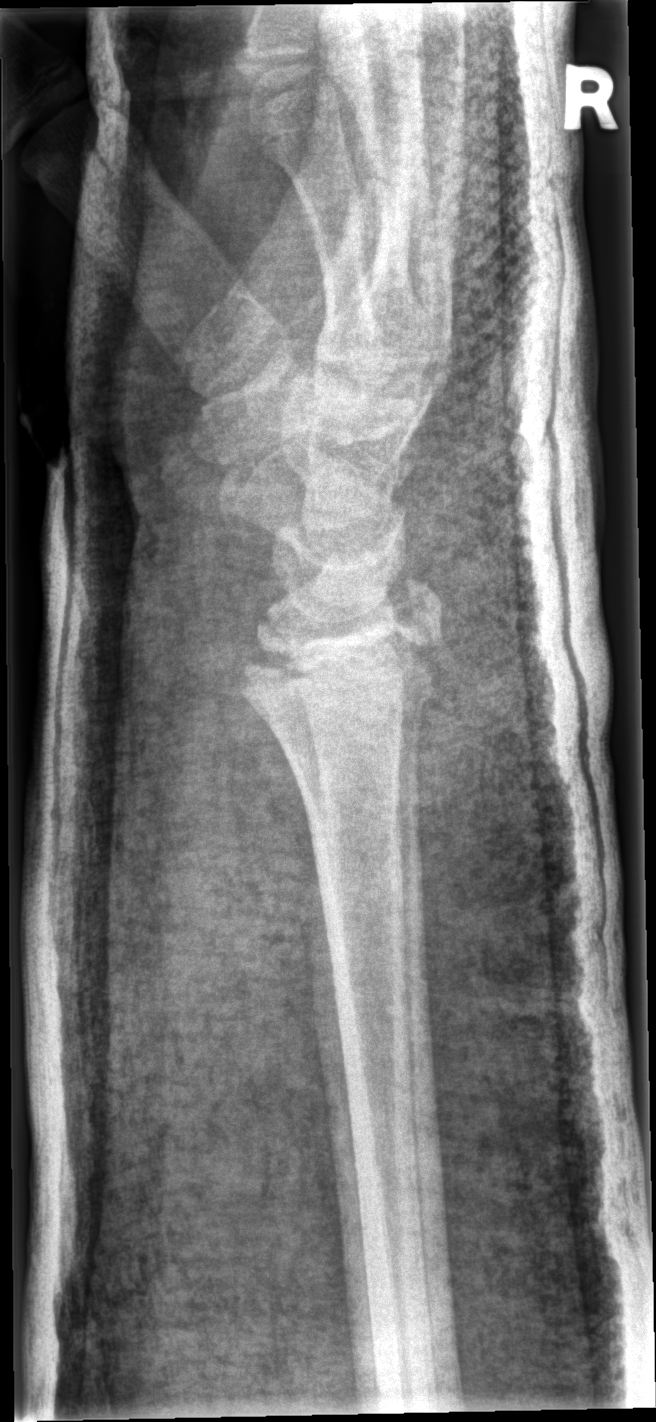 Lateral · R plain radiograph of the wrist · male, 15 yo:
  # boxes as x1,y1,x2,y2 (top-left / bottom-right, pixel units)
  fracture: 1 @ [x1=238, y1=568, x2=448, y2=710]